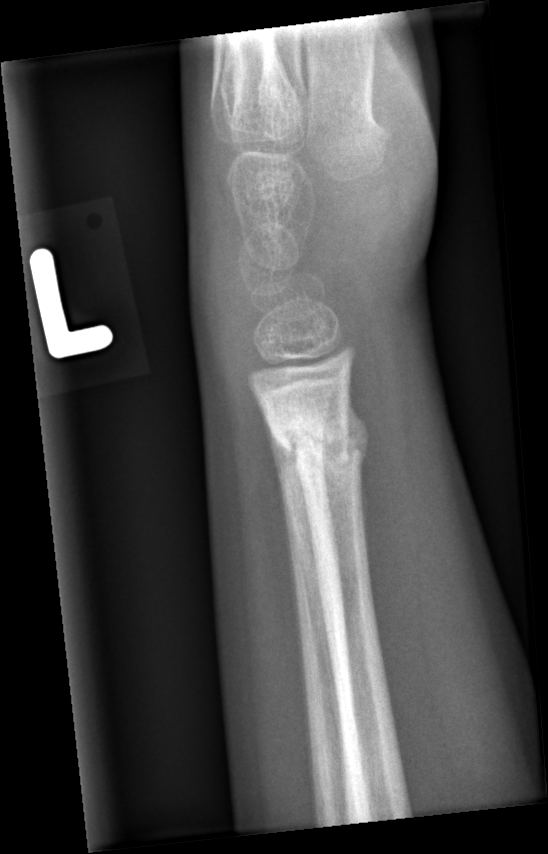

Lat view | left plain radiograph of the wrist
FINDINGS — Periosteal reaction — [347, 397, 370, 462]. Bone fracture: [271, 411, 366, 467]. Decreased bone density (osteopenia).